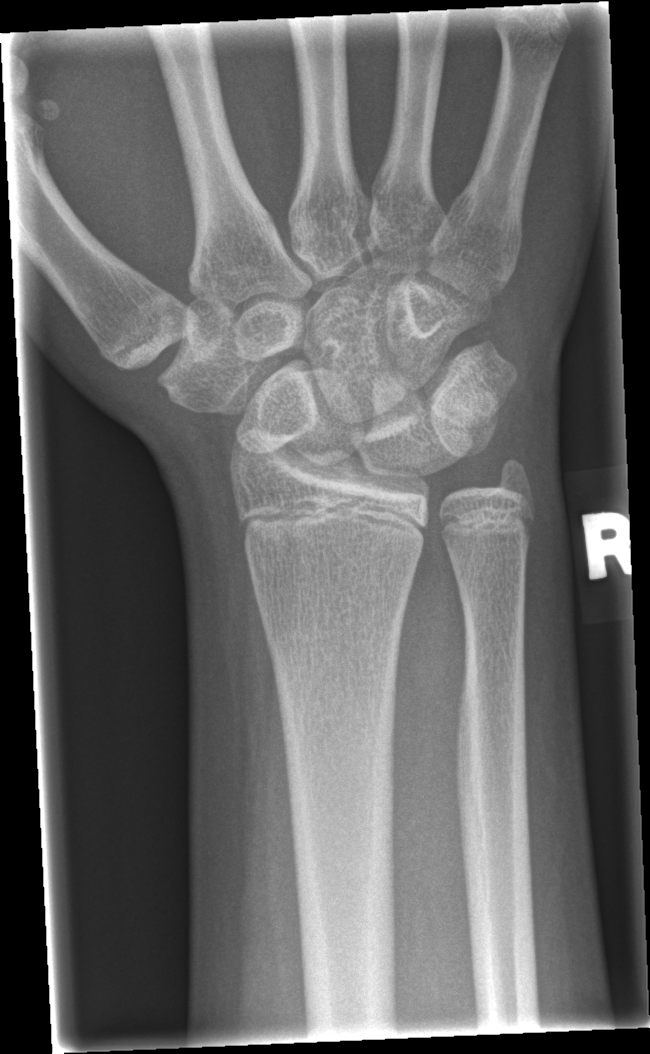

Right wrist X-ray, posteroanterior, 12.8-year-old female
Fracture = none labeled